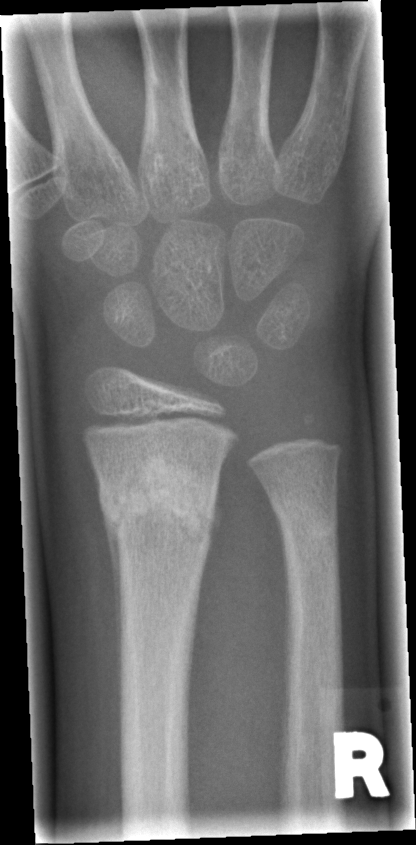

Right wrist plain film; frontal view; follow-up study; detector: Siemens —
Osteopenia.
Fx: <95,448>-<220,555>; <268,492>-<342,553>.
Periosteal reaction: <101,506>-<123,695>, <204,480>-<224,560>.